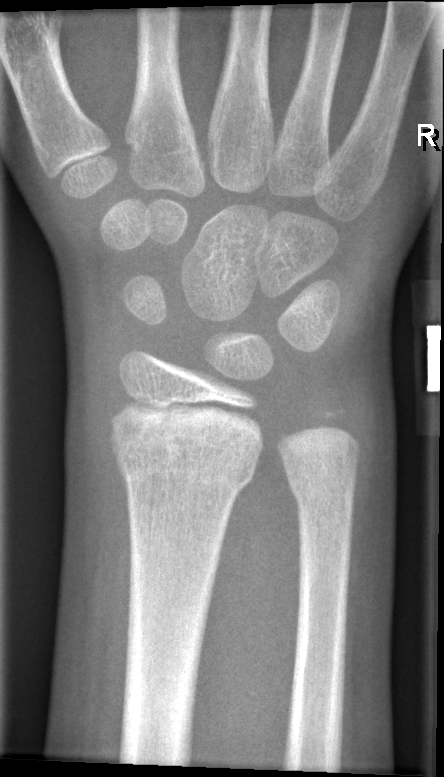 Right plain radiograph of the wrist | frontal projection | 7.5-year-old girl.
AO code 23r-M/3.1; 23u-M/2.1.
Two bone fractures at (left=110, top=420, right=258, bottom=496), (left=285, top=468, right=359, bottom=519).